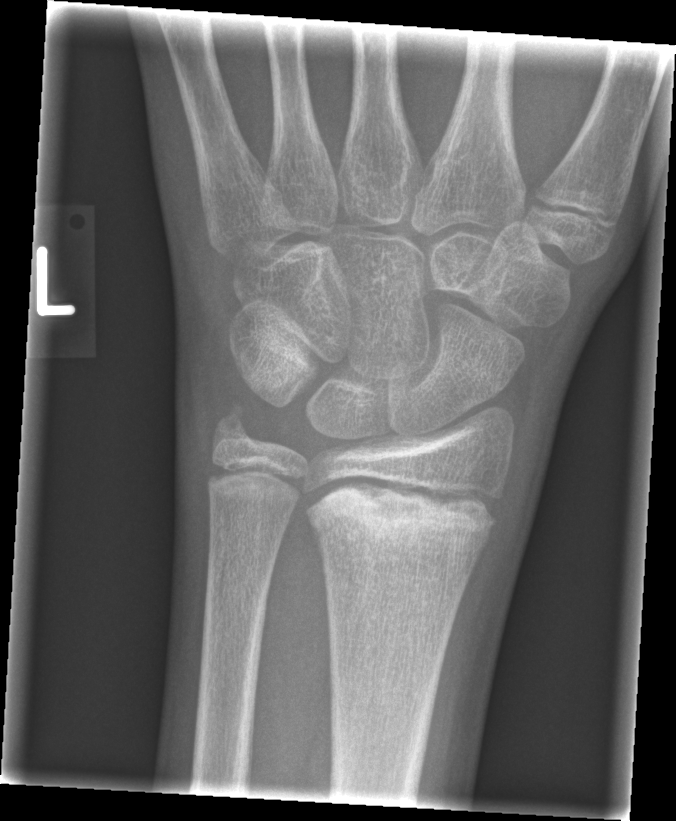

AP view, left wrist X-ray, 12.2y F, follow-up study
• Coordinates are [x1, y1, x2, y2] in image pixels.
• Fracture classified AO/OTA 23r-E/2.1; 23u-E/7.
• Fracture: (303, 478, 505, 565), (201, 396, 263, 457).